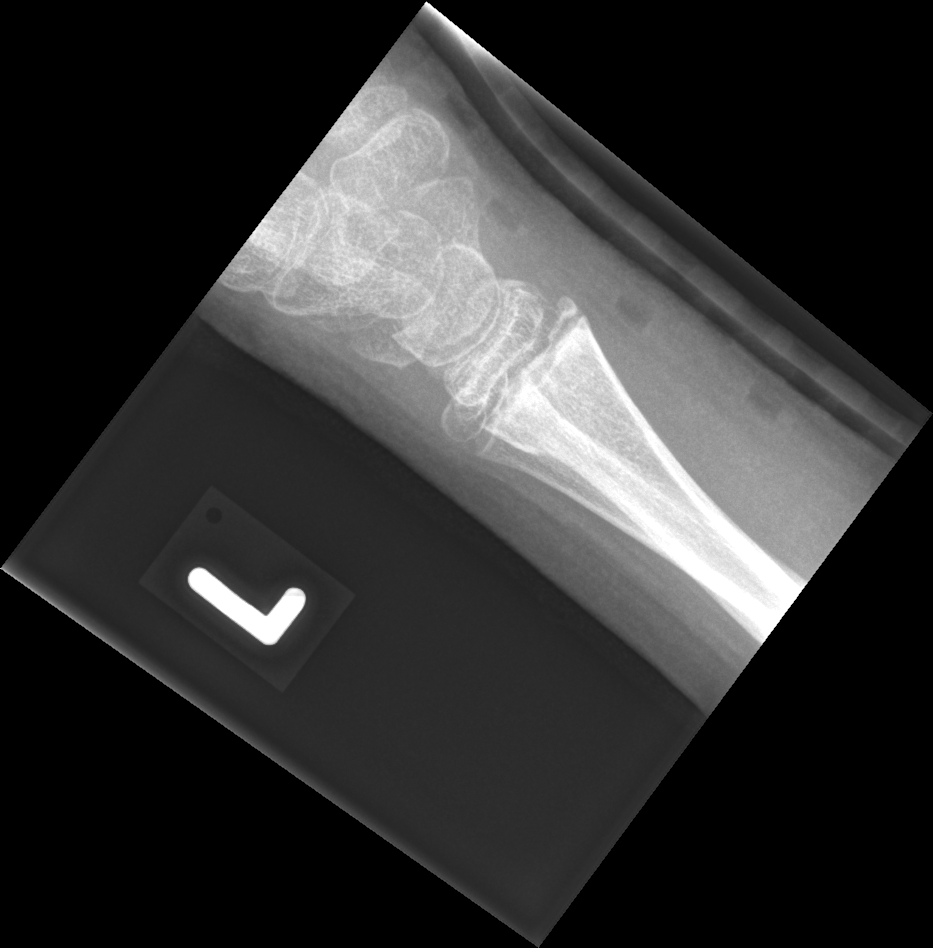
Left wrist plain film · lat · pediatric patient (male, age 11.9) —
Findings: (bounding boxes in image-pixel xyxy) Fx identified at bbox(468, 286, 592, 436). Fracture classified AO/OTA 23r-E/2.1; 23u-E/7. Osteopenic.